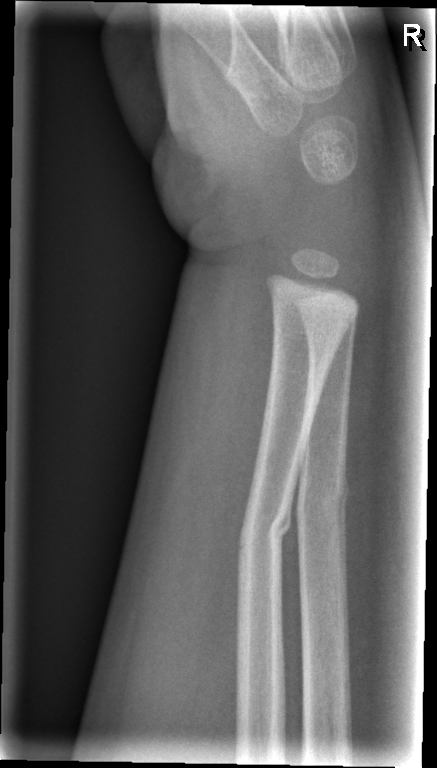 Lateral projection; right plain radiograph of the wrist; age 3.2 y, male
AO code = 22-D/2.1
fracture = 2 @ [x1=235, y1=488, x2=296, y2=569], [x1=296, y1=466, x2=351, y2=545]